Frontal view, left pediatric wrist radiograph, cast present, acquired on Siemens —
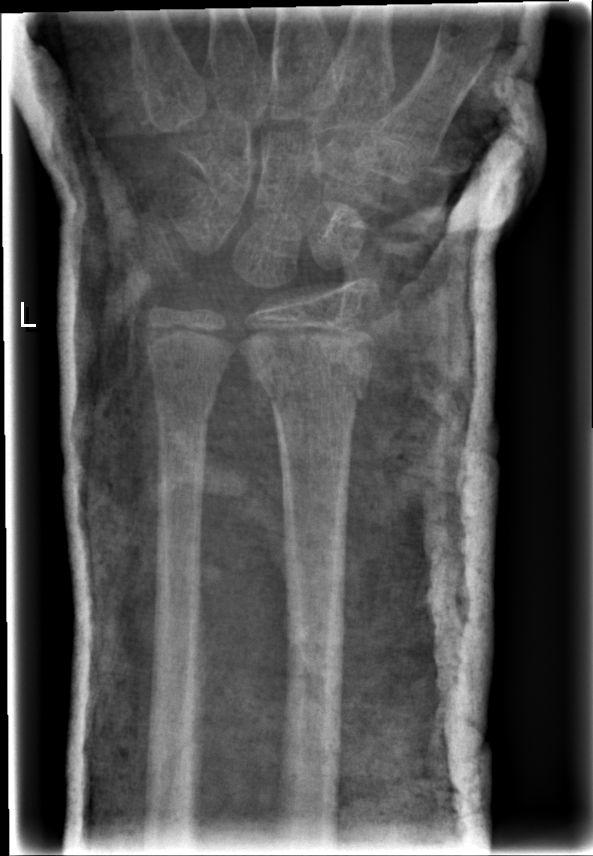

AO code 23r-M/3.1; 23u-M/2.1.
Bone fracture identified at [247, 348, 375, 405]; [147, 373, 220, 430].